Right pediatric wrist radiograph · posteroanterior projection. 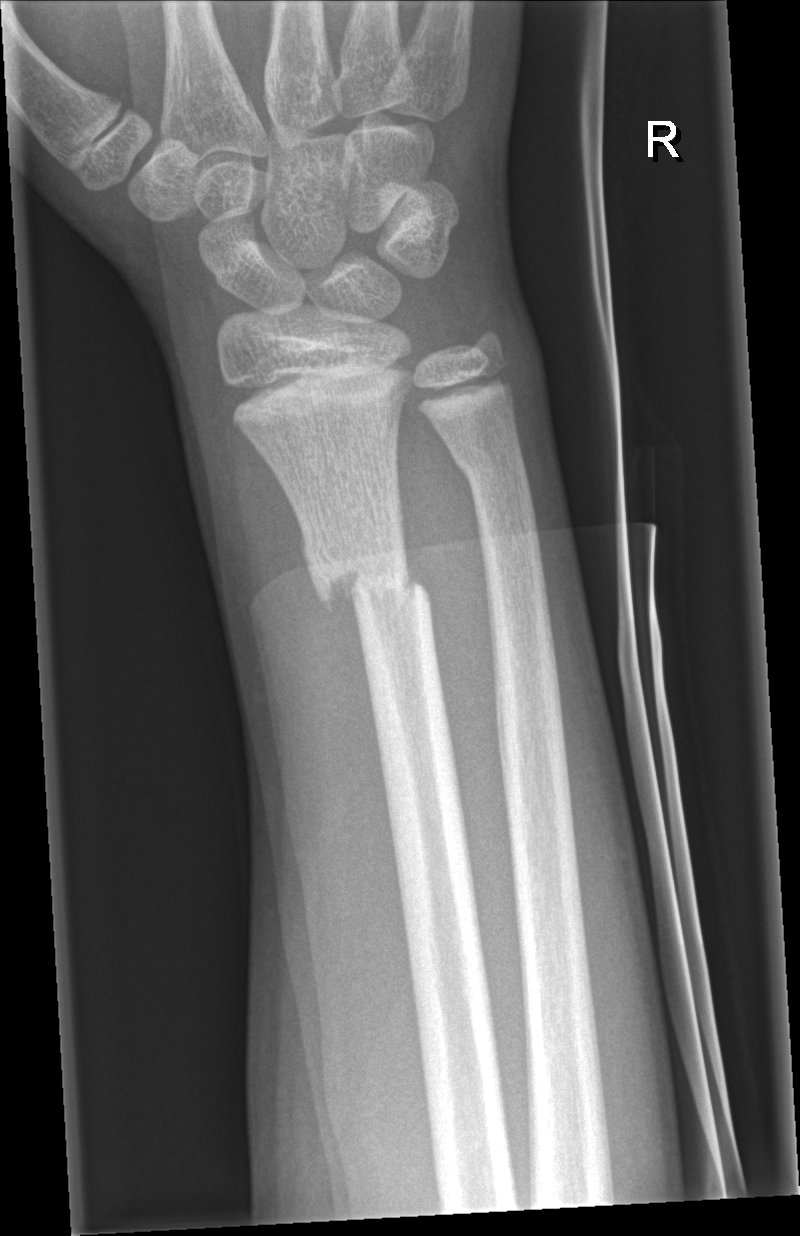

fracture: (left=301, top=550, right=435, bottom=622); (left=447, top=432, right=530, bottom=494)